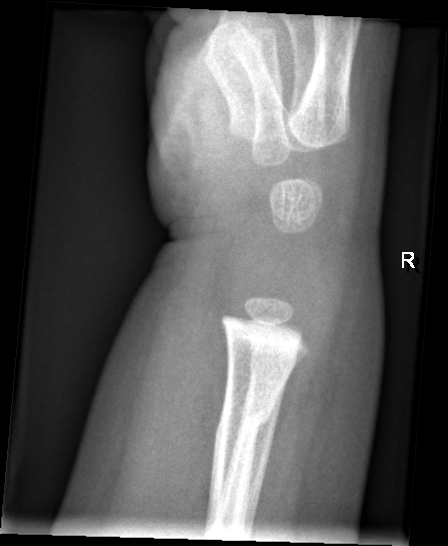 R wrist X-ray; lateral view; 1.8-year-old male.
* AO code 23-M/2.1.
* Fracture identified at (left=205, top=405, right=275, bottom=457).